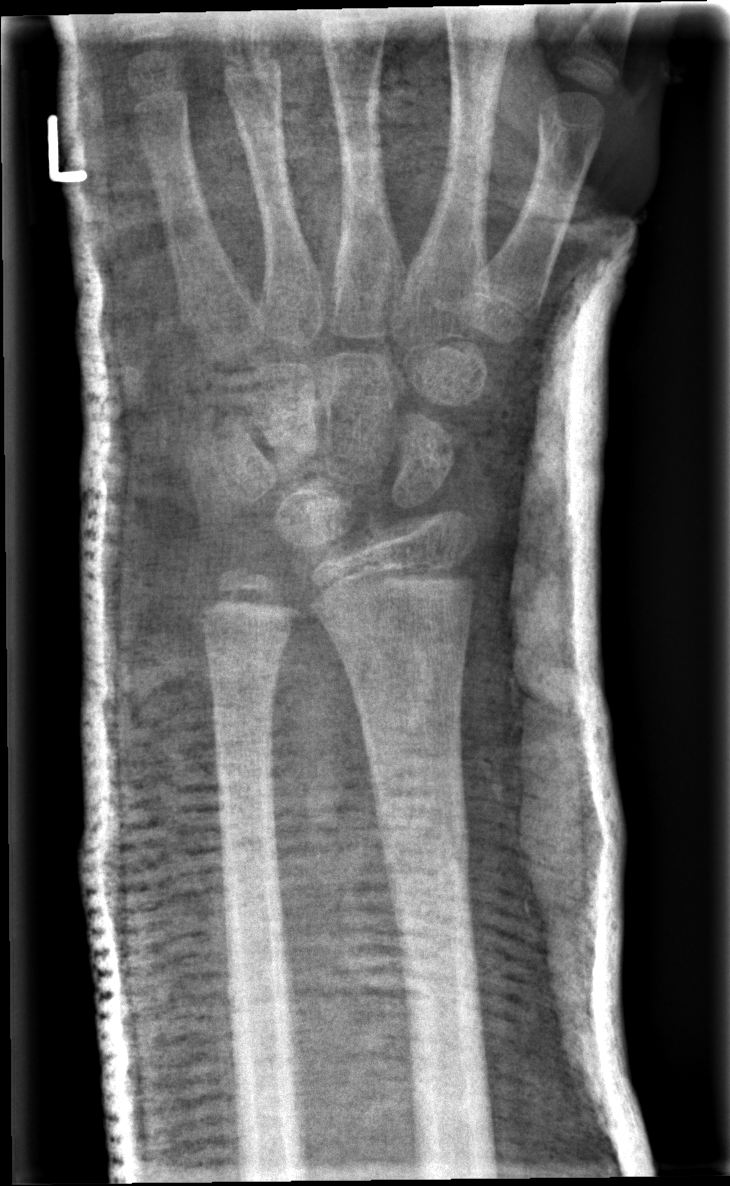 Lt wrist plain film, posteroanterior view, pediatric patient (male, age 7.9) —
Fx: (left=379, top=822, right=474, bottom=899)
AO classification: 22r-D/2.1